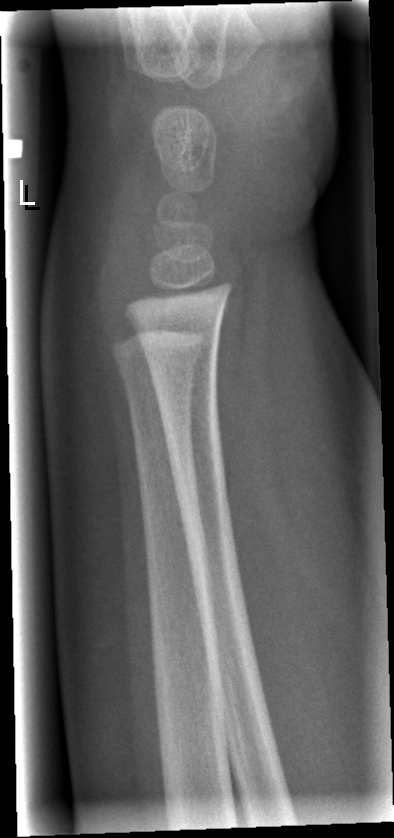 Lateral | L pediatric wrist radiograph | male, 3 yo —
fracture: none labeled